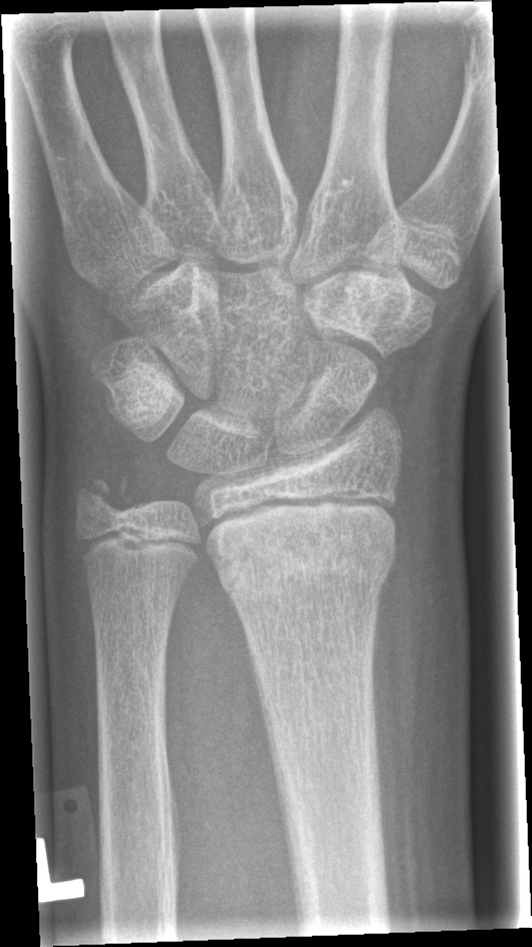
Posteroanterior projection | left wrist pediatric wrist radiograph:
* Bone fracture identified at [211, 527, 400, 613]; [70, 465, 142, 527].
* Osteopenic.